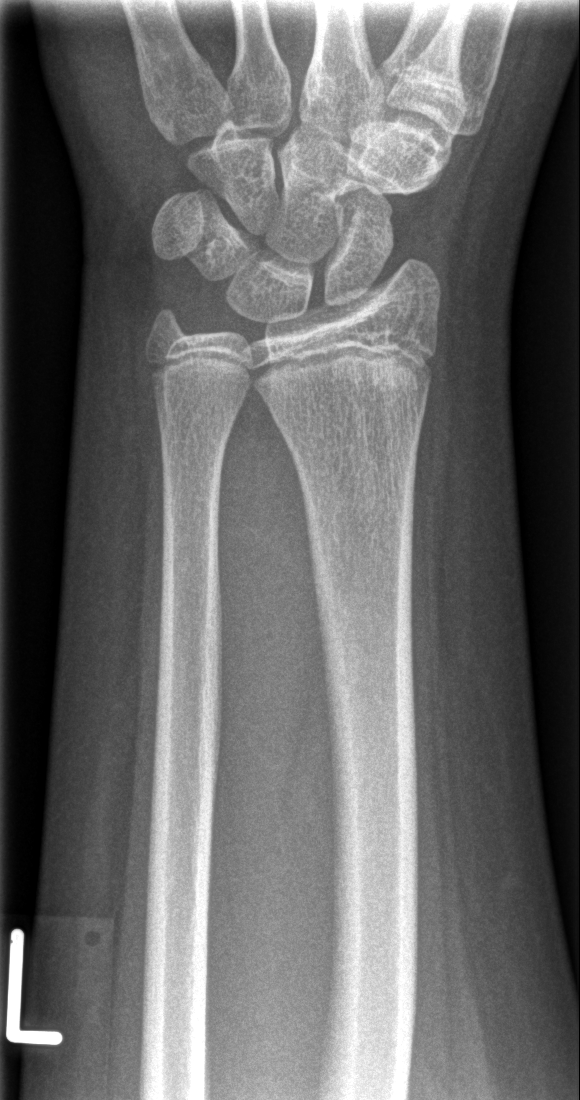

AP view, left wrist radiograph:
Bone fracture = none labeled